Rt pediatric wrist radiograph · lat projection · female, 6.7 yo:
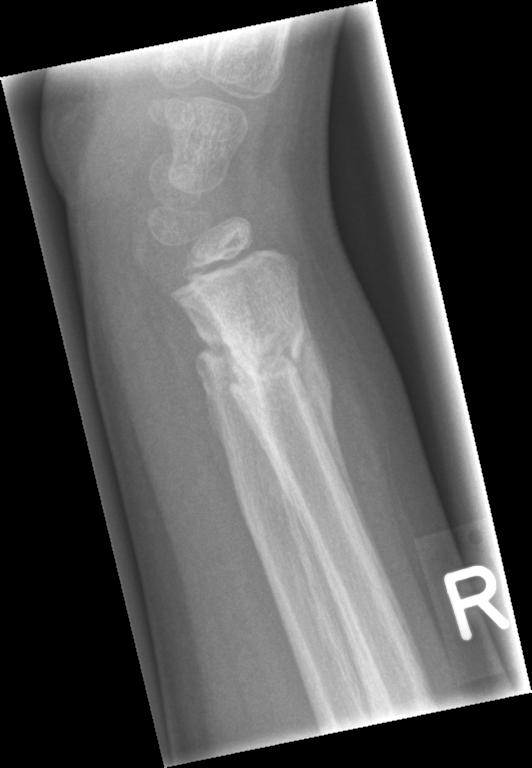

Findings: Periosteal thickening — (left=296, top=294, right=424, bottom=677). AO/OTA classification: 23-M/3.1. Fracture identified at (left=226, top=312, right=324, bottom=416); (left=193, top=325, right=274, bottom=407).